Lt wrist radiograph | posteroanterior view | age 16.3 y, girl.
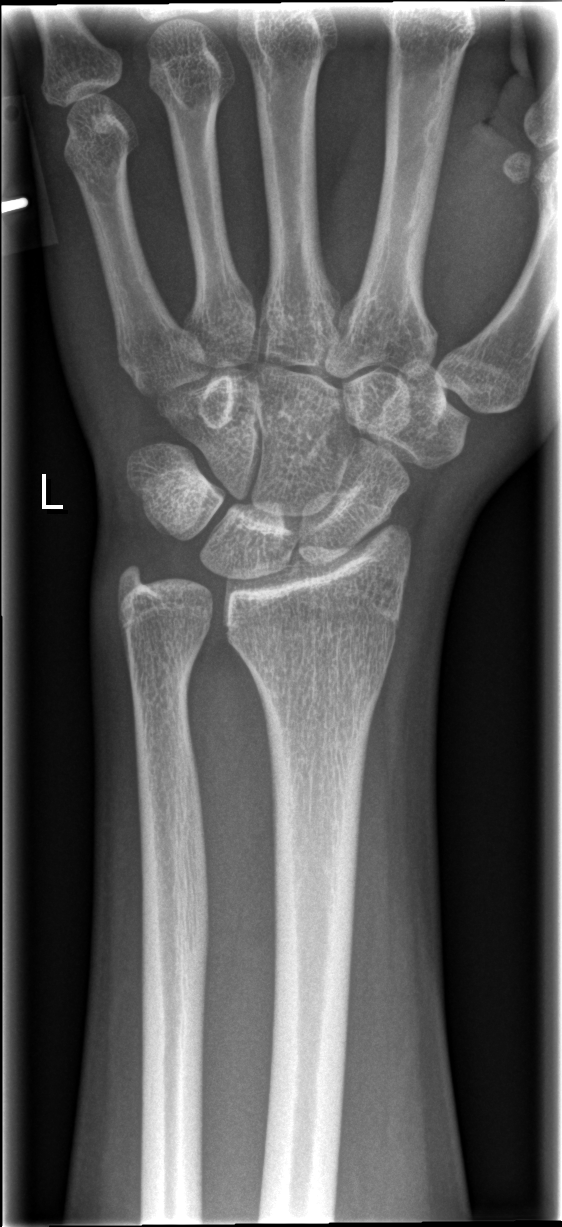 {
  "fracture": "none labeled"
}